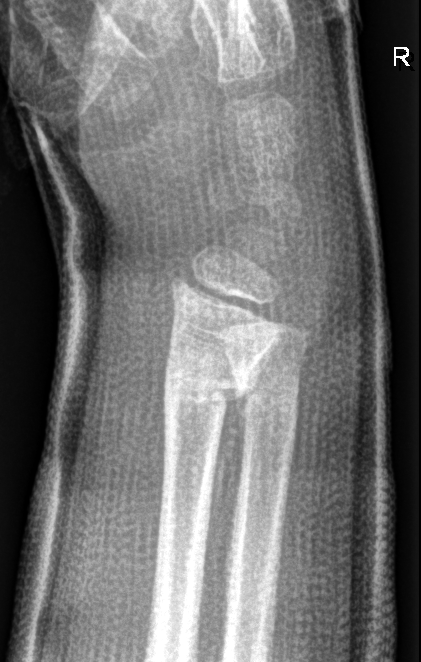
R pediatric wrist radiograph, PA projection, age 5.9 y, boy, follow-up, acquired on Siemens.
(bounding boxes in image-pixel xyxy)
Q: Locate any fractures.
A: Two fractures at 161,363,254,419
  231,367,305,429
Q: What is the AO/OTA classification?
A: AO/OTA classification: 23-M/2.1